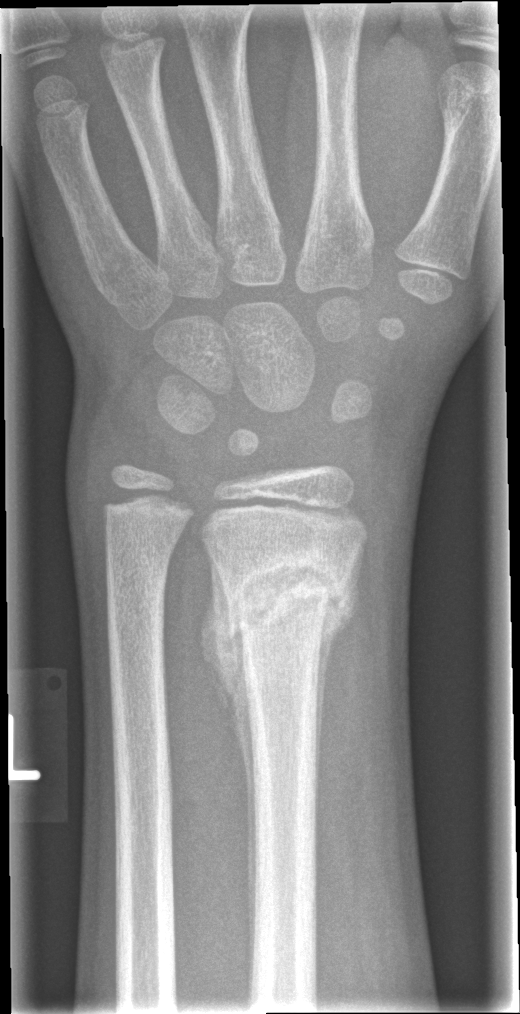
PA, left wrist X-ray, 9.1y M, image width 74.9 mm:
FINDINGS: Periosteal reaction — bbox(200, 549, 262, 968), bbox(313, 607, 343, 841). One bone fracture at bbox(221, 556, 352, 637).